R wrist radiograph; lateral projection; follow-up study; imaged through cast; 539x1356 —

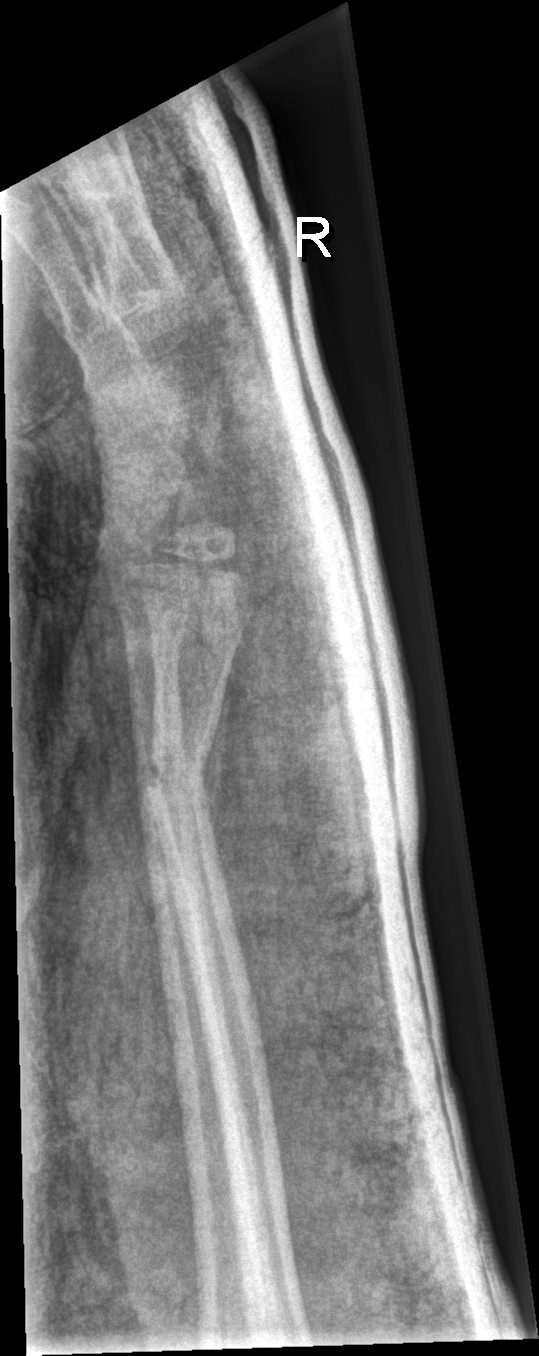
fracture = 1 @ bbox(138, 728, 218, 805)